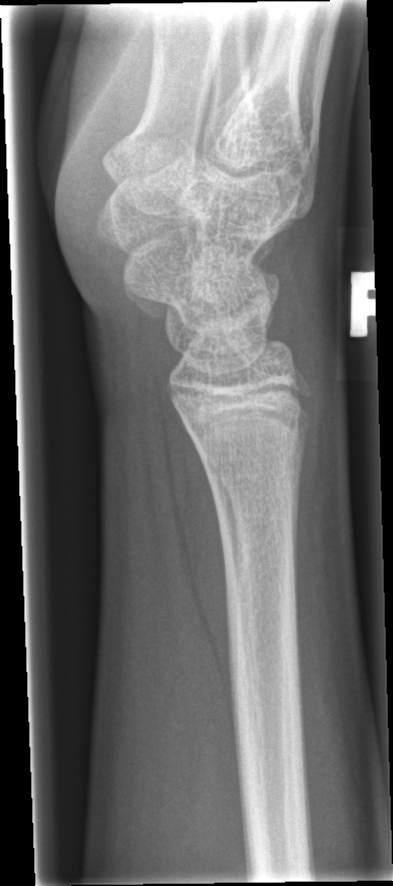

R wrist radiograph · lateral view · image 56.6 mm wide
Findings: Fracture: none labeled.